Right wrist plain film | lateral.

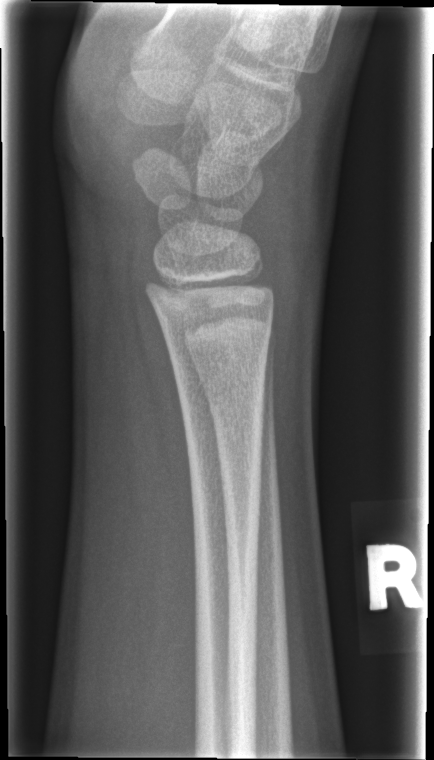

• Fracture: none labeled.